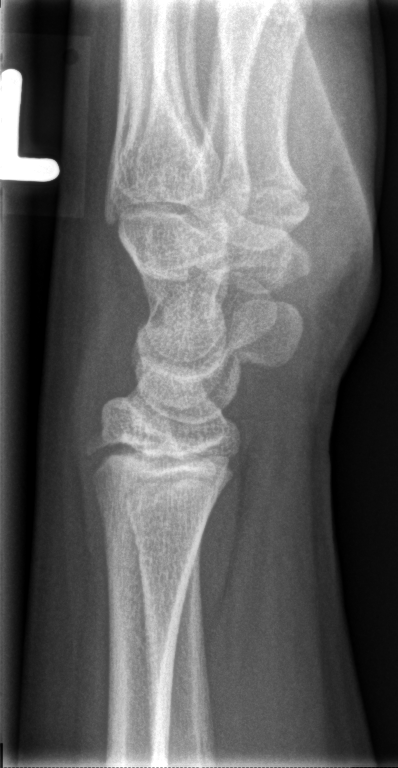
Lat | Lt plain radiograph of the wrist | index exam.
bone fracture = none labeled